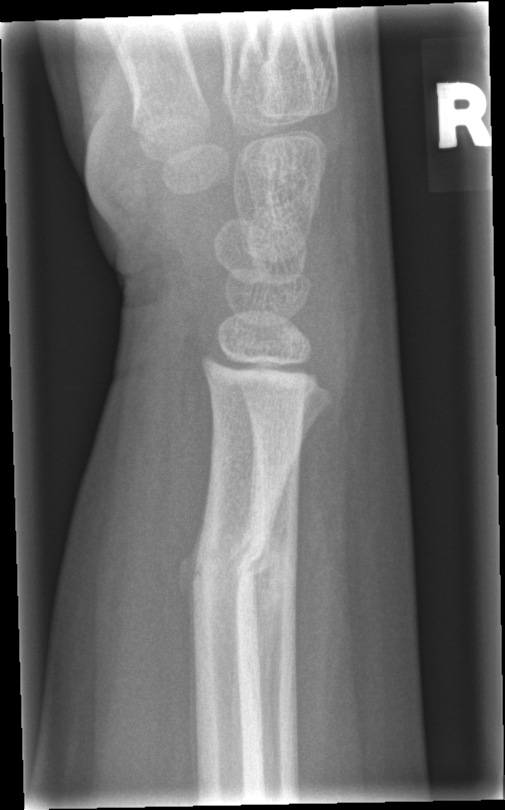

Lat projection | R pediatric wrist radiograph | age 6 y, boy | 505x810
(boxes as x1,y1,x2,y2 (top-left / bottom-right, pixel units))
Periosteal thickening = (left=176, top=510, right=205, bottom=801) (left=254, top=520, right=294, bottom=650)
Bone fracture = (left=180, top=533, right=274, bottom=603)